Right wrist radiograph | lateral projection | 8.3-year-old male 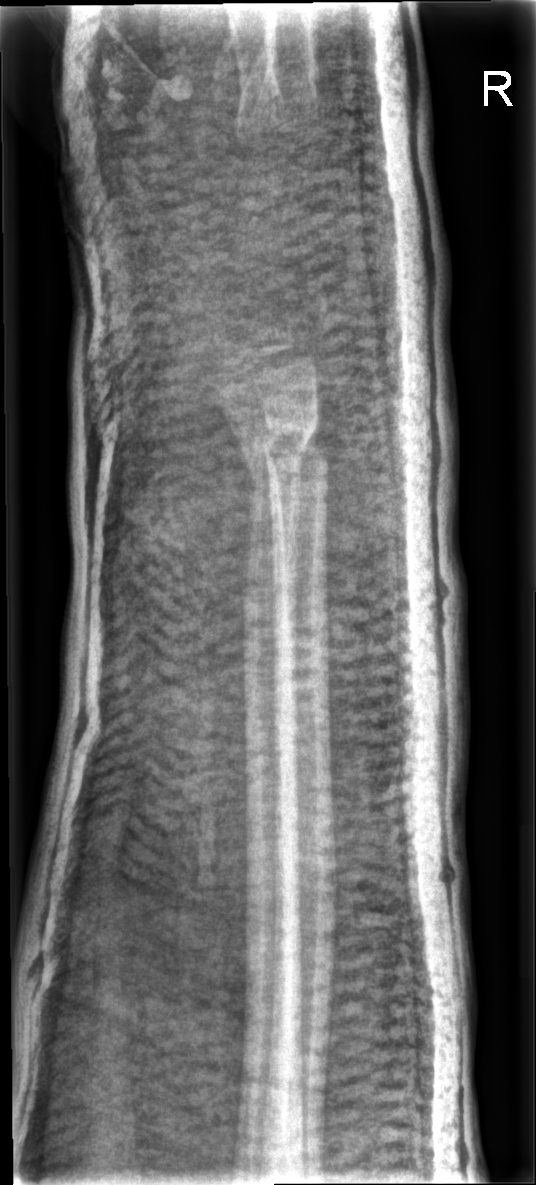 • Fracture classified AO/OTA 23-M/3.1.
• Fracture — <246,415>-<332,501>.